Lat · L plain radiograph of the wrist —

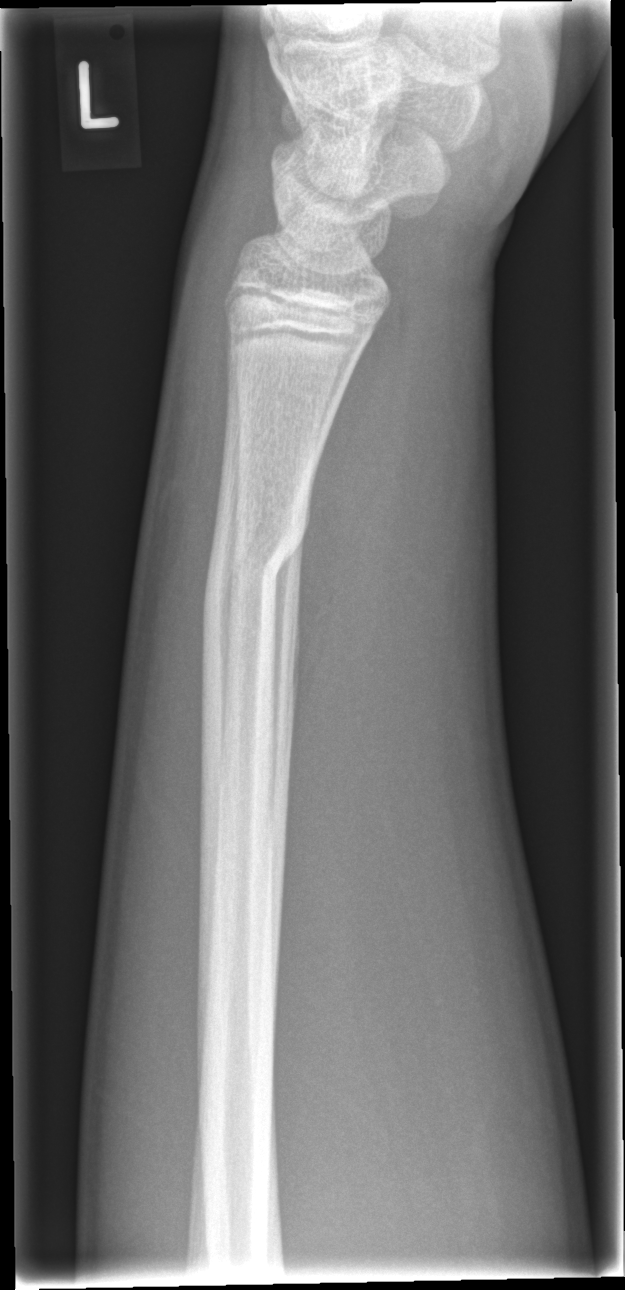
Bone fracture identified at 200,500,310,619.
Fracture classified AO/OTA 23r-M/2.1.
One soft-tissue finding at 293,313,500,848.